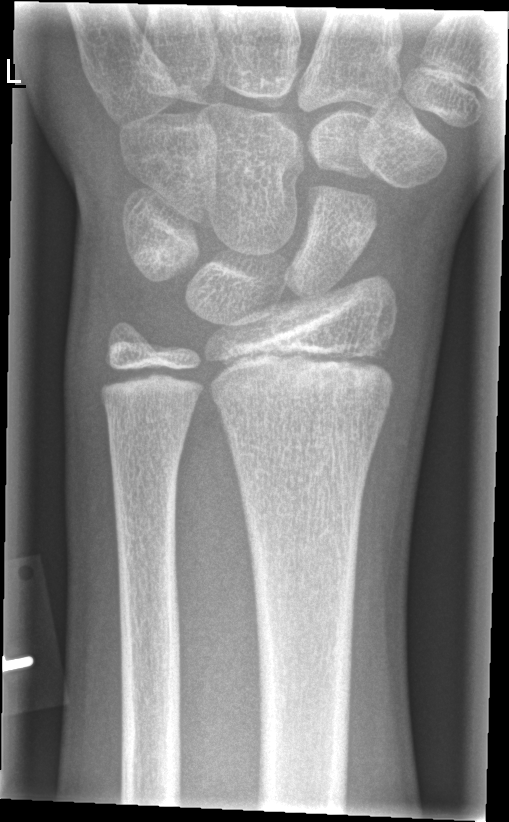

Posteroanterior | Lt wrist plain film | 11-year-old boy | presentation radiograph.
Fx: none labeled